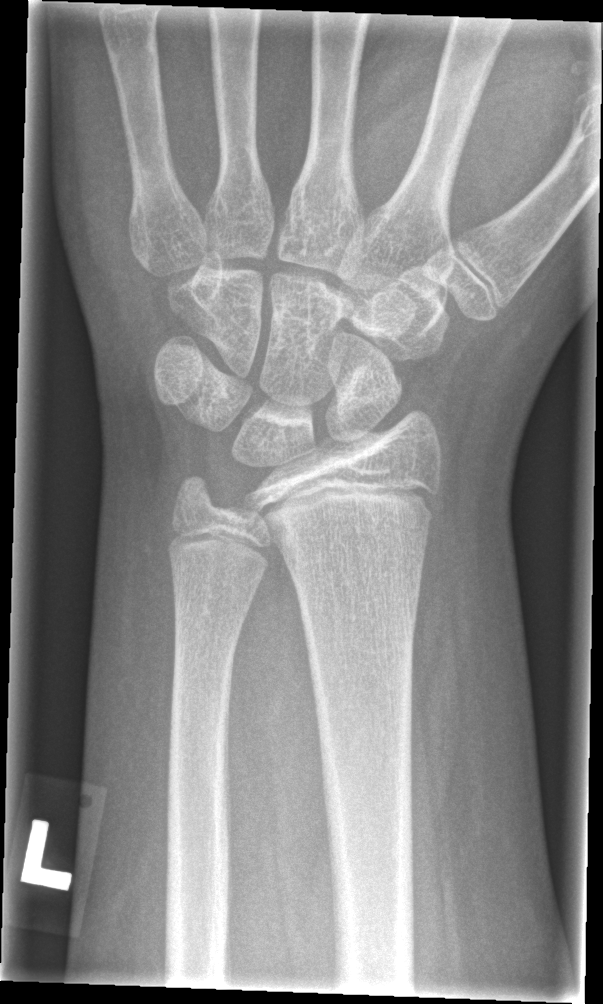

Lt wrist XR · AP projection · equivocal findings · image width 86.8 mm · 603 x 1004 px.
No fracture labeled.